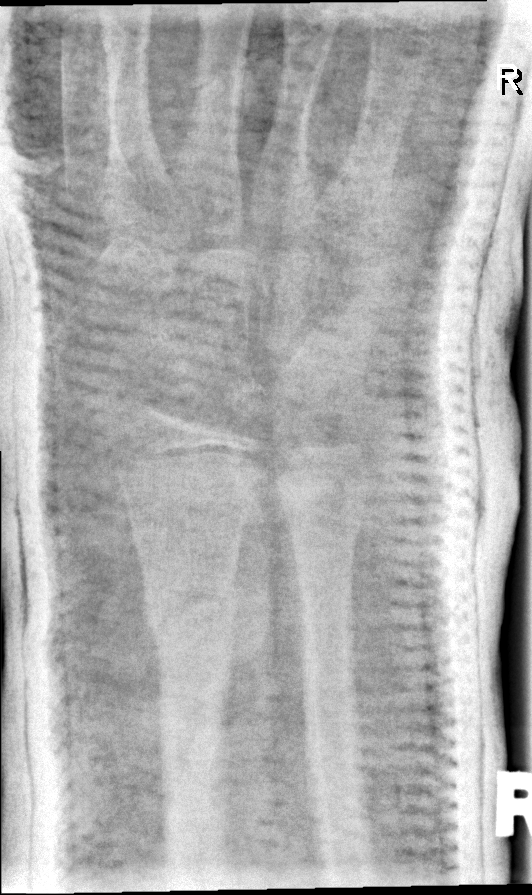 Right wrist radiograph; posteroanterior; 7.9y F; in cast —
• Bone fracture: (138, 565, 243, 658).